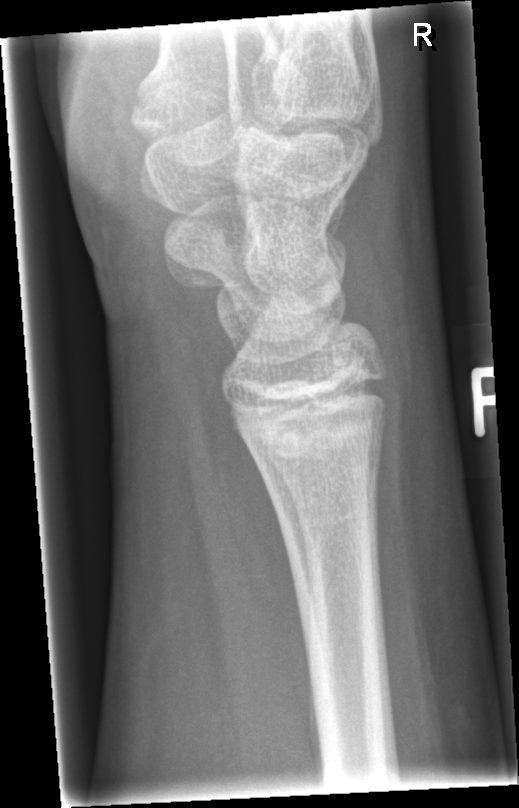
R plain radiograph of the wrist · image 74.7 mm wide.
{"fracture": "none labeled"}